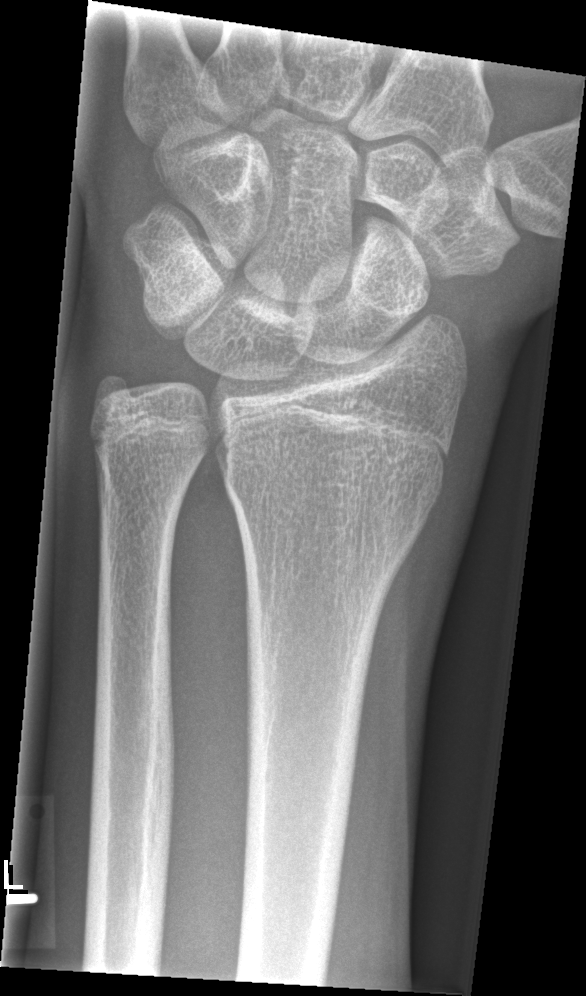 Left wrist plain radiograph of the wrist | pediatric patient (male, age 18.6) | initial study —
FINDINGS: No Fx annotated.